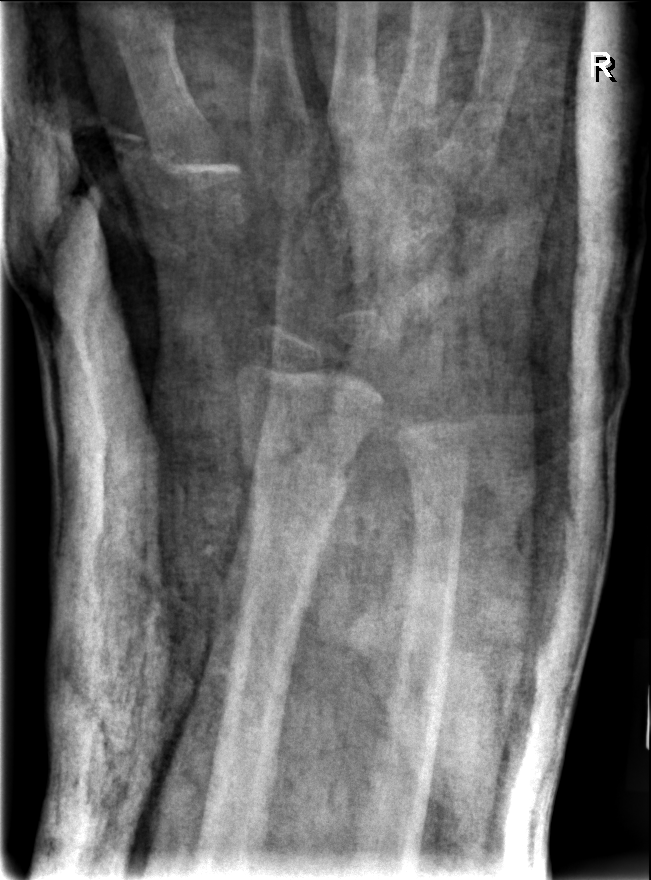

Frontal, Rt pediatric wrist radiograph, imaged through cast.
{"fracture": "(237, 429, 363, 531)"}